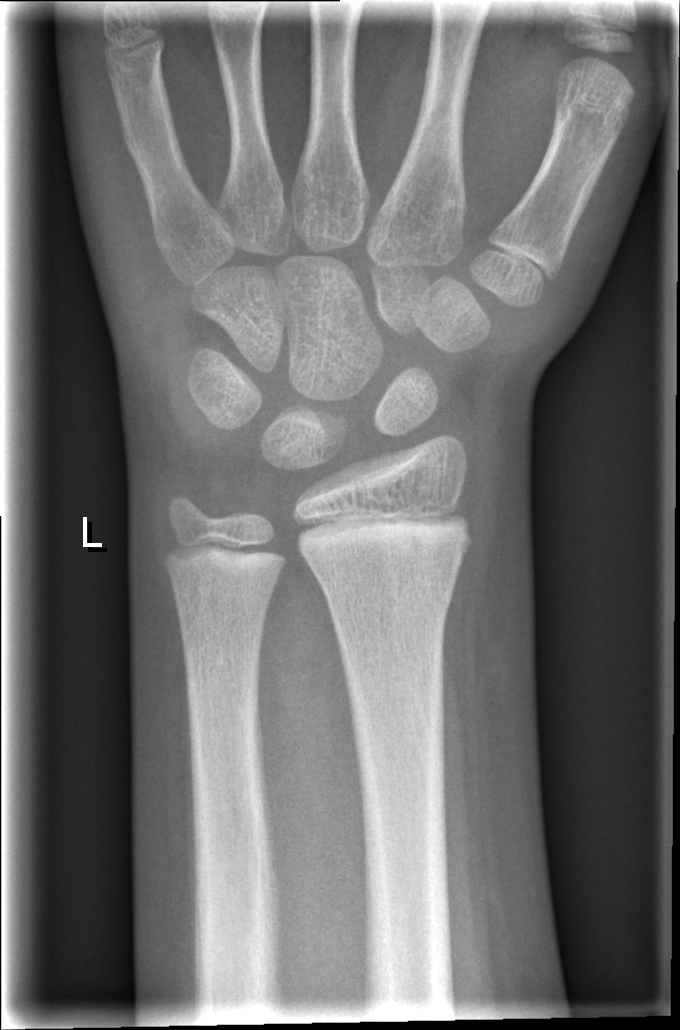

Left wrist XR · posteroanterior · boy, 8.2 yo · image size 680x1030:
{"_coords": "bounding boxes in image-pixel xyxy", "ao": "23r-M/2.1", "fracture": "<319,577>-<456,623>"}